Lat, R wrist radiograph, image size 561x1568. 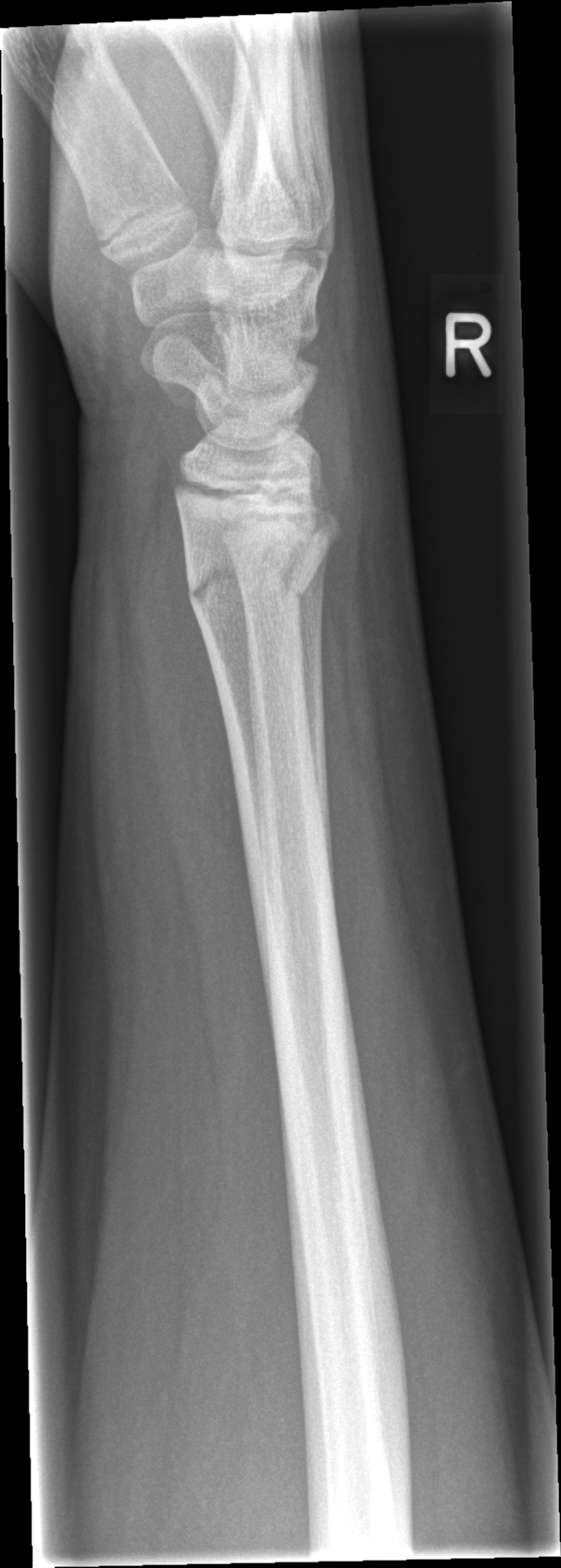 Pixel coordinates, top-left origin, xyxy. Pronator quadratus fat-pad sign — <156,523>-<245,875>. AO/OTA classification: 23r-M/3.1; 23u-E/7. Fx — <182,549>-<312,609>.